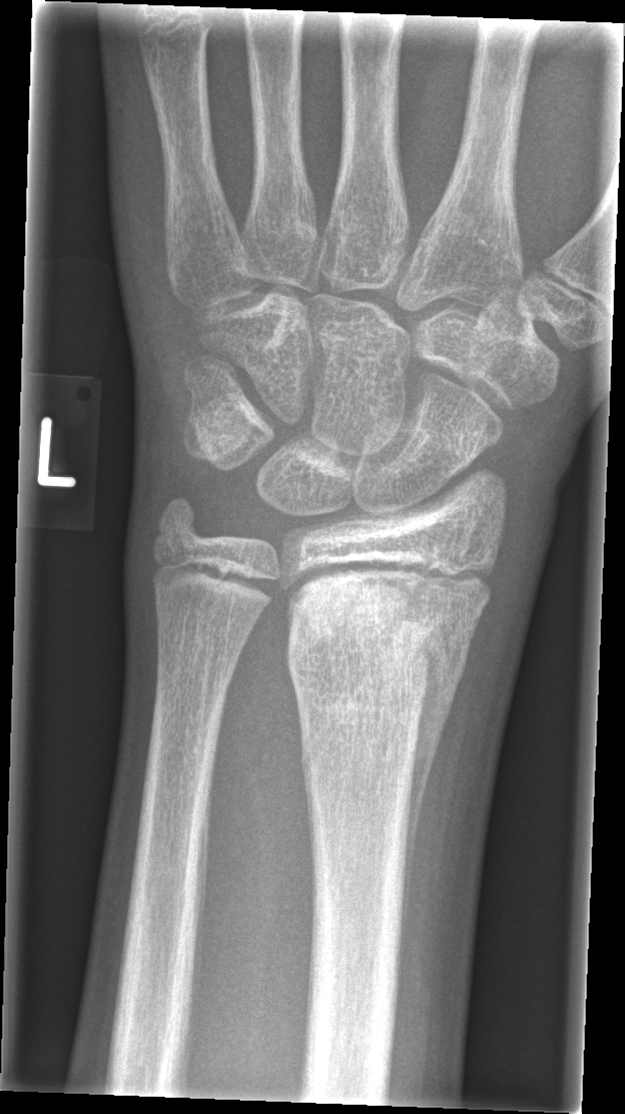
PA projection | L wrist XR | boy, 13.7 yo | 90.0 mm image width:
* Fracture: 274 558 476 705 | 148 492 208 555.